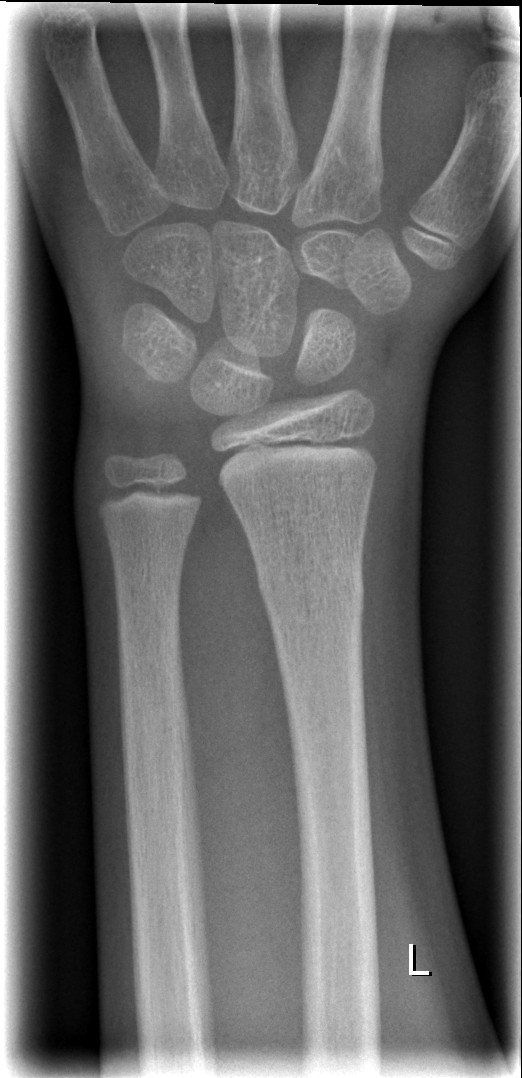 Lt wrist radiograph; PA view; index exam.
AO/OTA classification: 23r-M/2.1. Fx identified at bbox(252, 549, 367, 626).